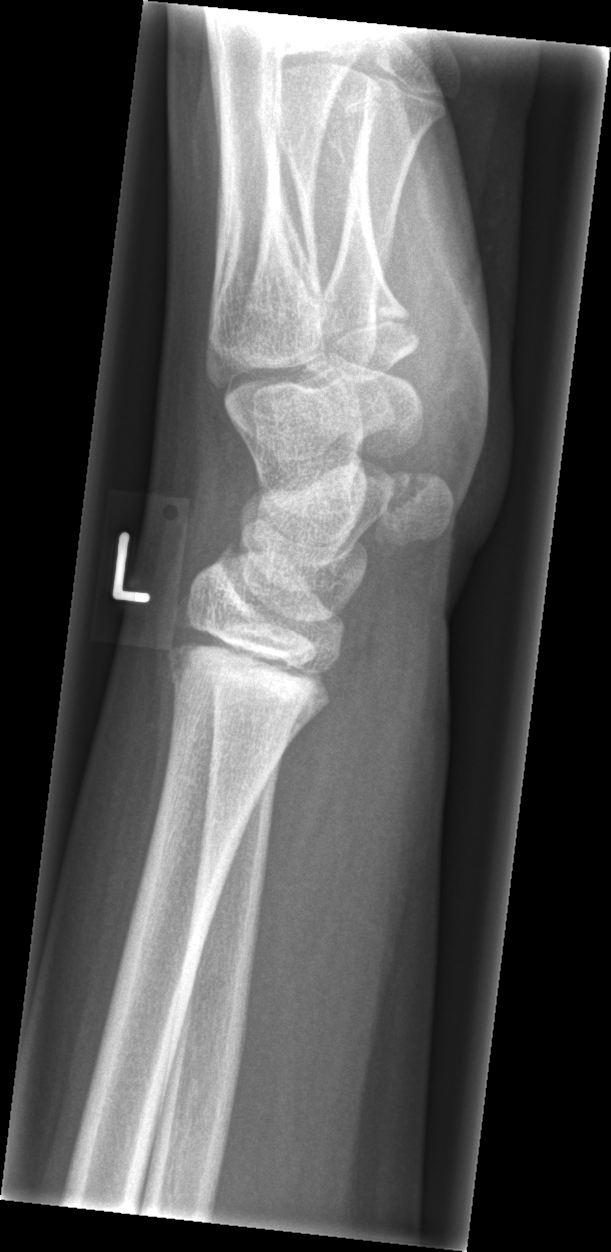 Lt pediatric wrist radiograph; lateral projection; boy, 12 yo; presentation radiograph; equivocal findings; 611 by 1252 pixels:
Bounding boxes in image-pixel xyxy.
Fracture classified AO/OTA 23r-E/2.1.
One bone fracture at bbox(159, 623, 332, 726).